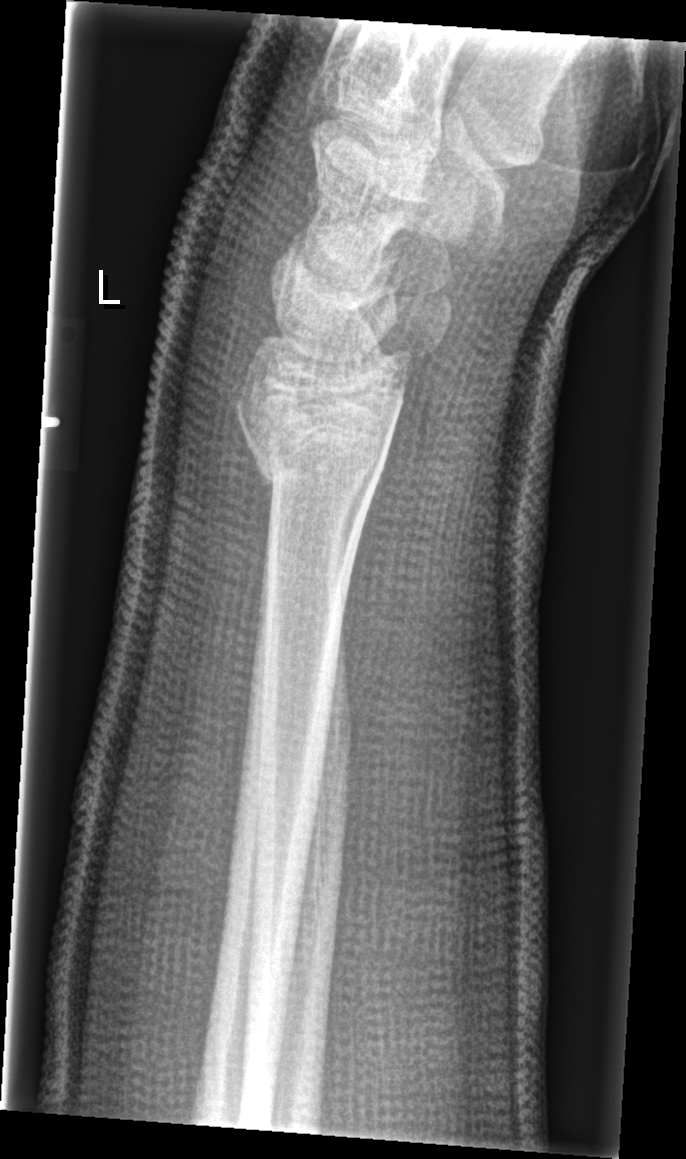
Lt pediatric wrist radiograph | lat view | pediatric patient (boy, age 16.5).
AO code: 23r-M/3.1; 23u-E/7
Bone fracture: 1 @ [x1=234, y1=378, x2=393, y2=485]